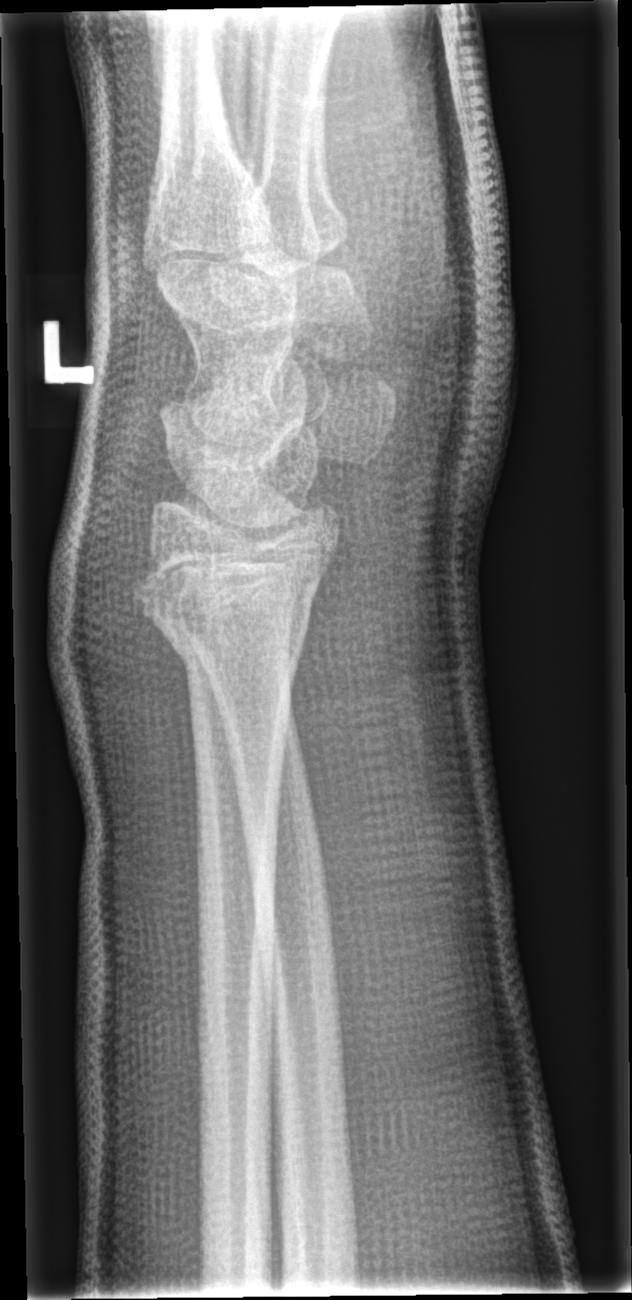
Left wrist radiograph · lat · pediatric patient (male, age 15.3) · subsequent exam · in cast.
Q: Any fracture seen?
A: Bone fracture — (128, 556, 318, 684)